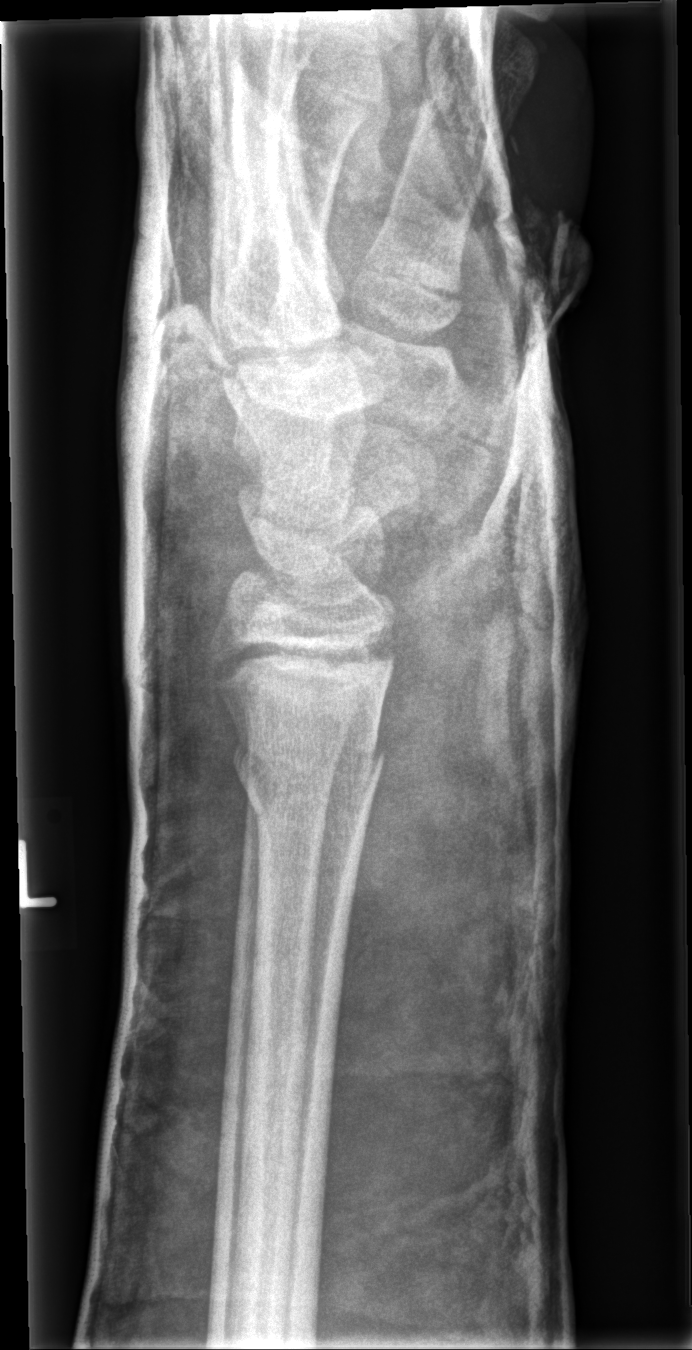

L plain radiograph of the wrist · lateral · 13.3y M · subsequent exam · imaged through cast —
Fx = 224 700 391 812